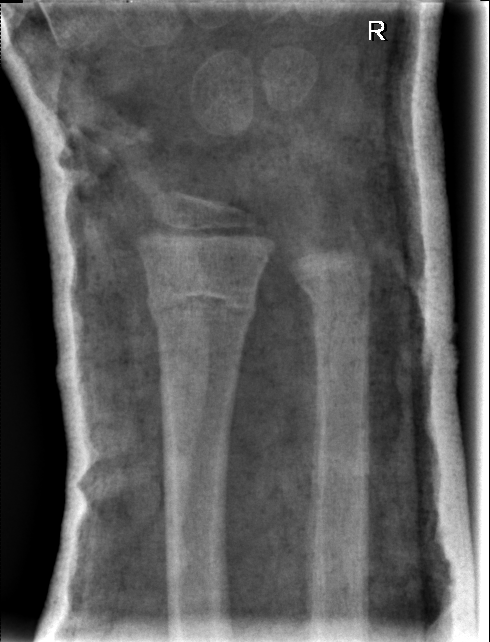
Frontal projection · Rt plain radiograph of the wrist · subsequent exam · Siemens:
  ao: 23r-M/3.1; 23u-M/2.1
  fracture: 2 @ <144,280>-<259,333>, <299,271>-<374,329>